AP view, right wrist radiograph

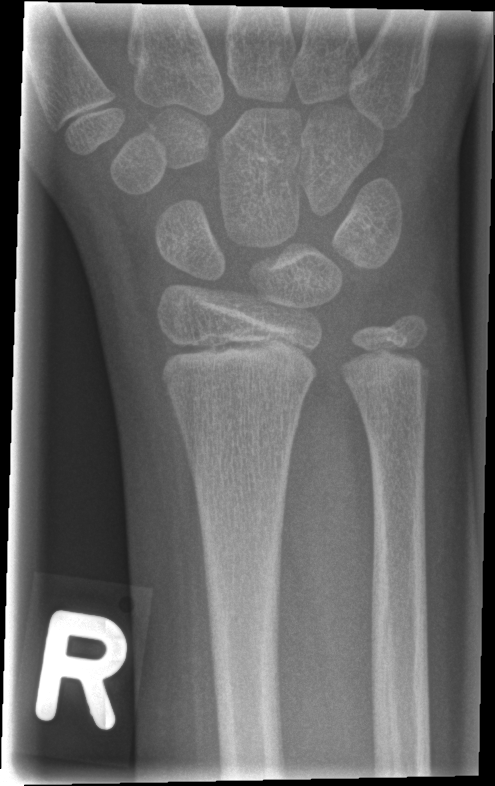

No fracture bounding box.